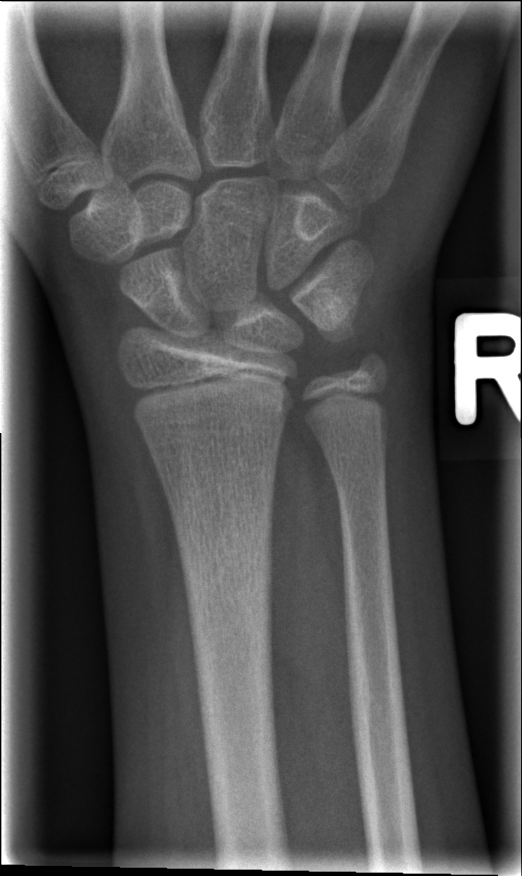 Right wrist plain film | PA/AP view.
No fracture labeled.